Lt pediatric wrist radiograph; AP; age 8.7 y, male. 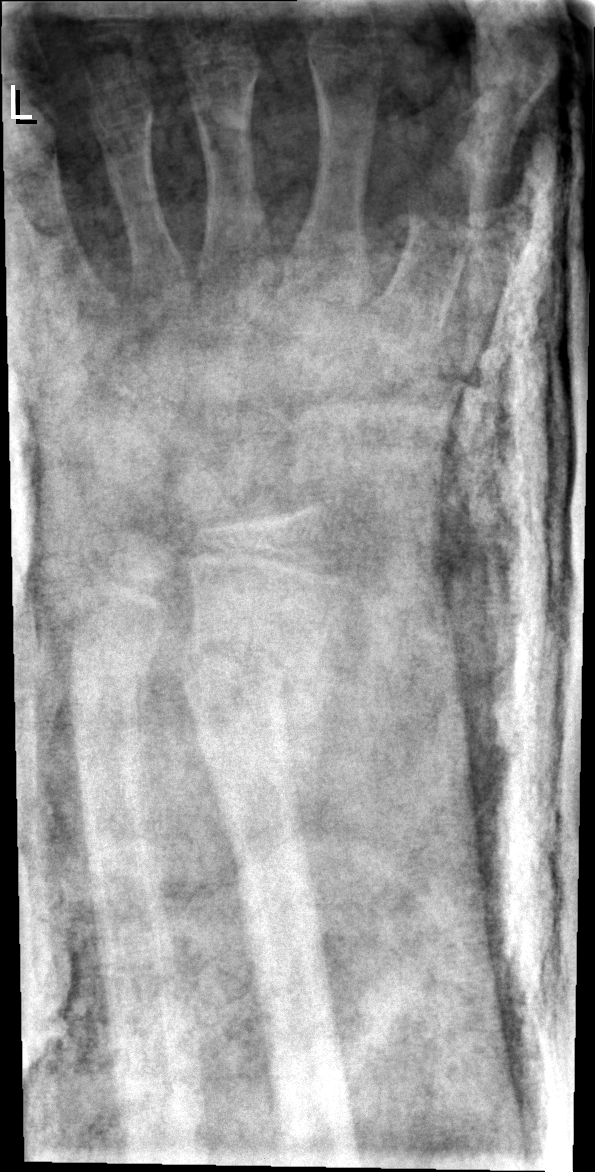

(bounding boxes in image-pixel xyxy)
Q: Fracture present?
A: Fx: 174 618 321 729; 62 641 155 715
Q: AO code?
A: AO code 23-M/3.1